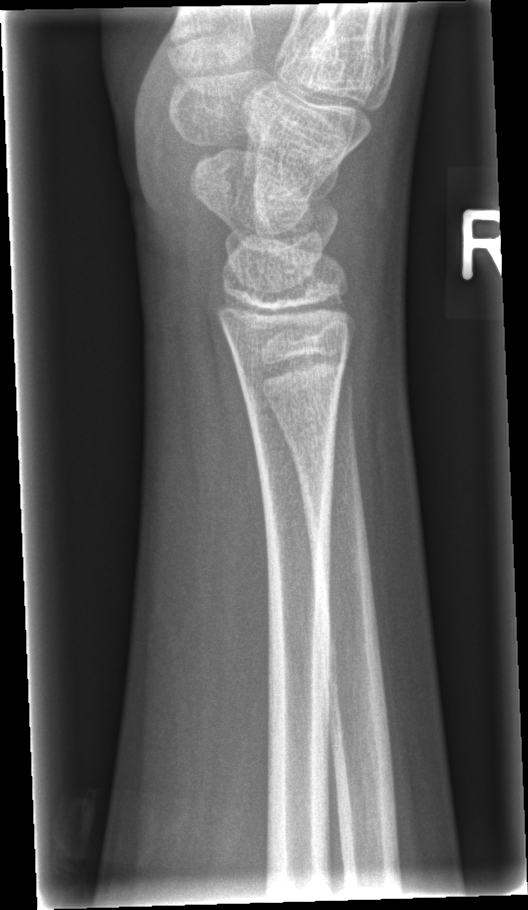

Lat · R wrist plain film · image size 528x910
Findings: No Fx annotated.